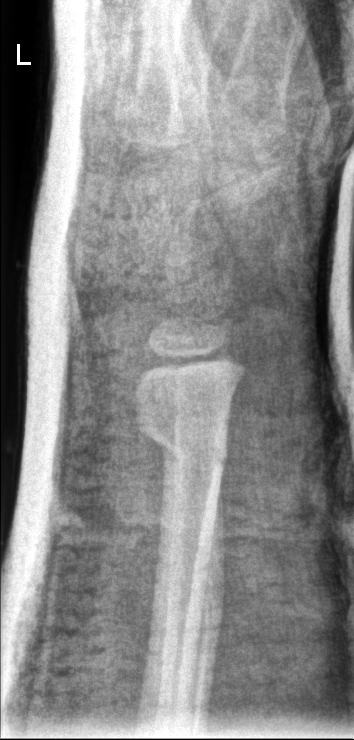
Left wrist plain radiograph of the wrist, lateral projection, girl, 6.5 yo, follow-up study, cast present, 354 x 740 px.
* Bone fracture — 130,404,230,477.
* AO code 23r-M/3.1.